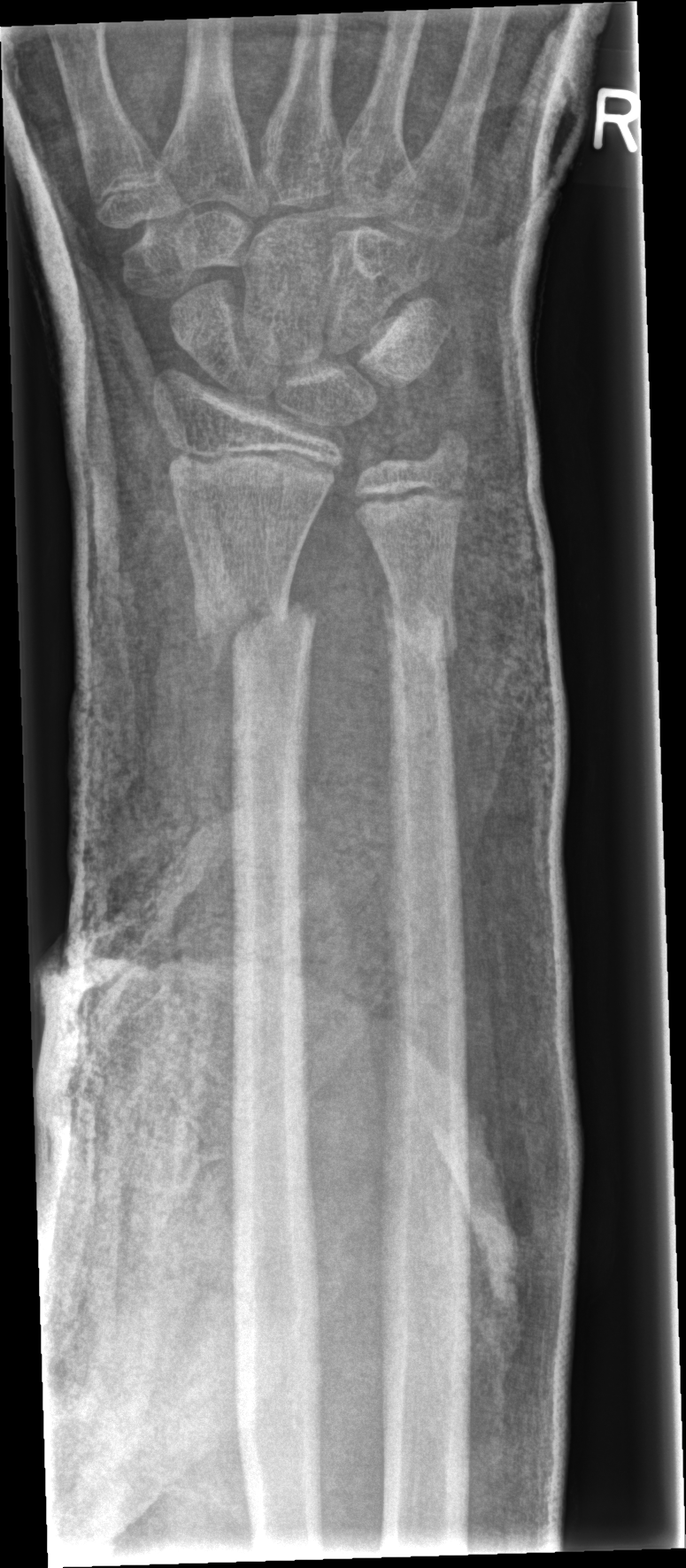

PA projection, right wrist pediatric wrist radiograph, 13.6-year-old male, cast in situ
(boxes as x1,y1,x2,y2 (top-left / bottom-right, pixel units))
bone fracture: 2 @ 189 581 321 666
  376 600 462 681
AO/OTA: 23-M/3.1